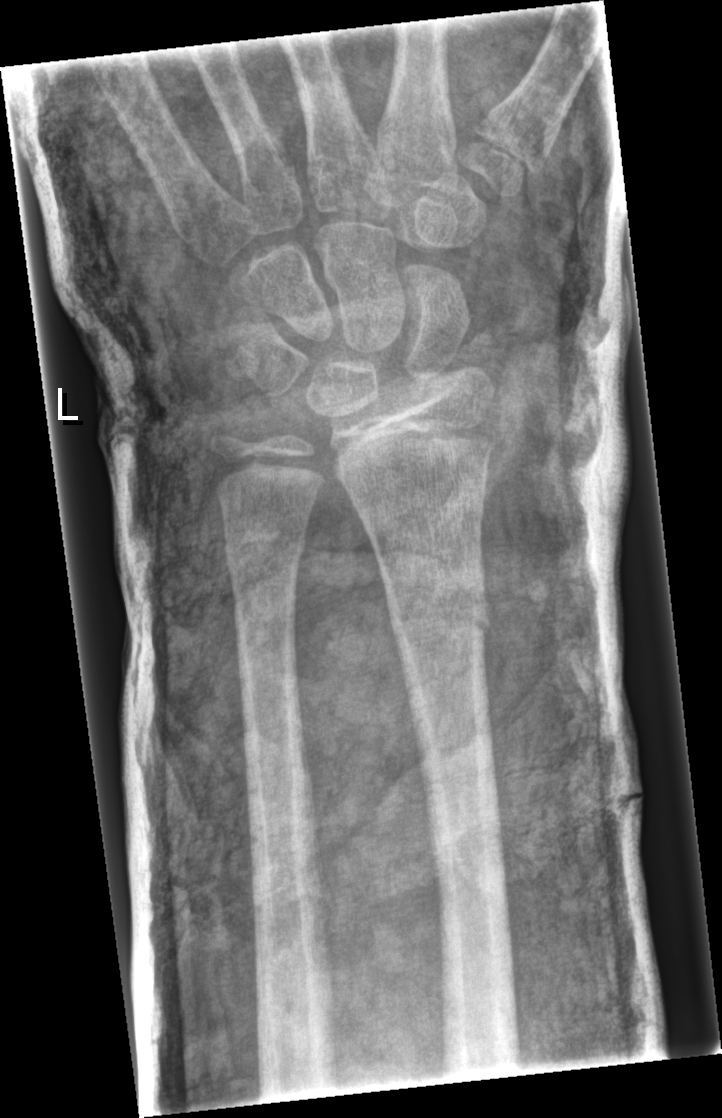 Left wrist radiograph | frontal | 10.7-year-old boy | 722 by 1118 pixels:
Q: Is there a fracture?
A: Fracture identified at [x1=381, y1=576, x2=493, y2=658] [x1=218, y1=519, x2=317, y2=581]
Q: What is the AO/OTA classification?
A: AO code 23-M/2.1